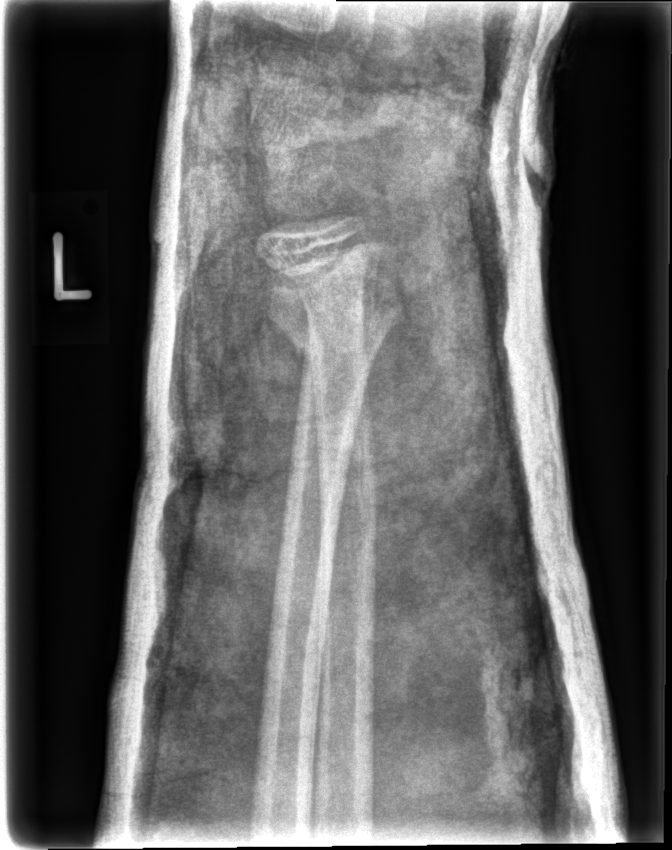 Left wrist XR · lateral · cast present.
bone fracture: (left=258, top=274, right=410, bottom=360)